PA projection · left plain radiograph of the wrist · pediatric patient (male, age 14.1) · image width 96.3 mm 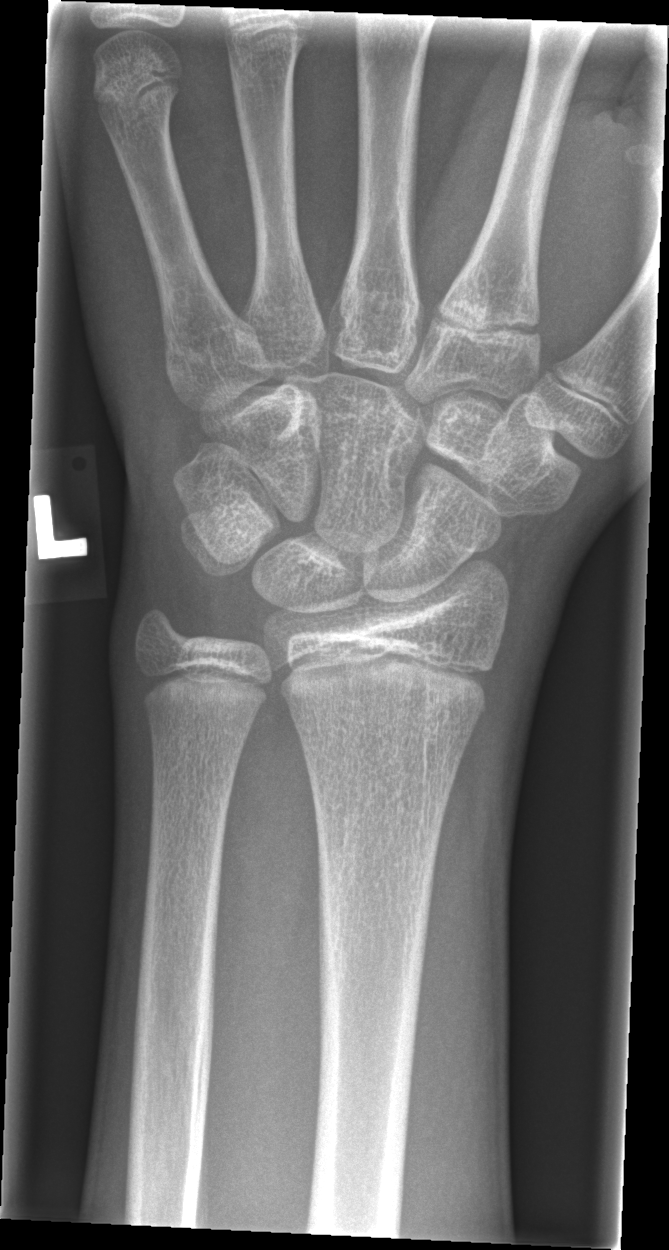
FINDINGS: Fracture: none labeled.